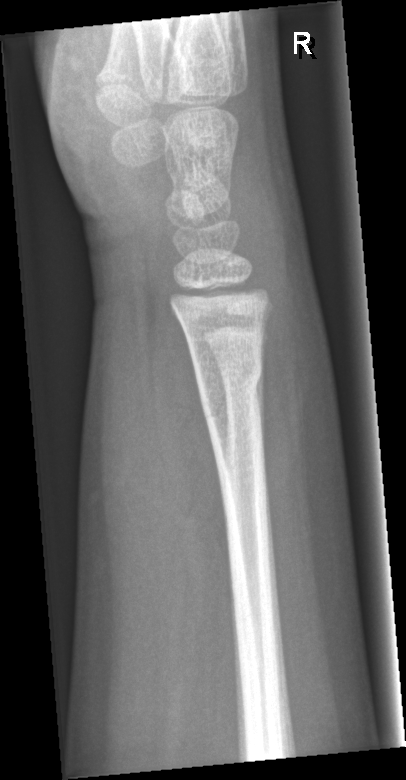 Lateral; Rt pediatric wrist radiograph:
One positive pronator fat-pad sign at [149, 290, 227, 549]. Bone fracture identified at [190, 358, 265, 415].